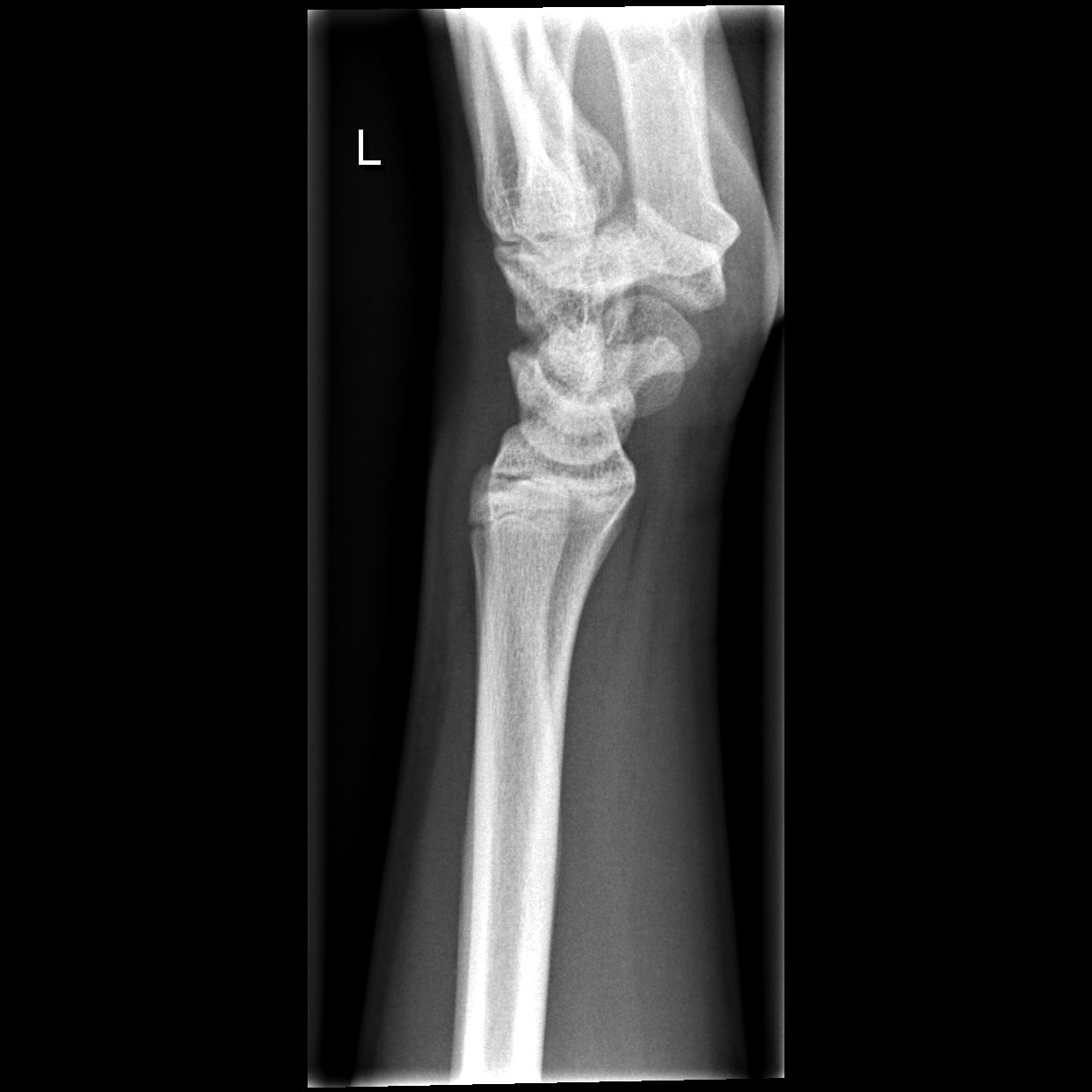
Lat view, left wrist XR
No Fx annotated.